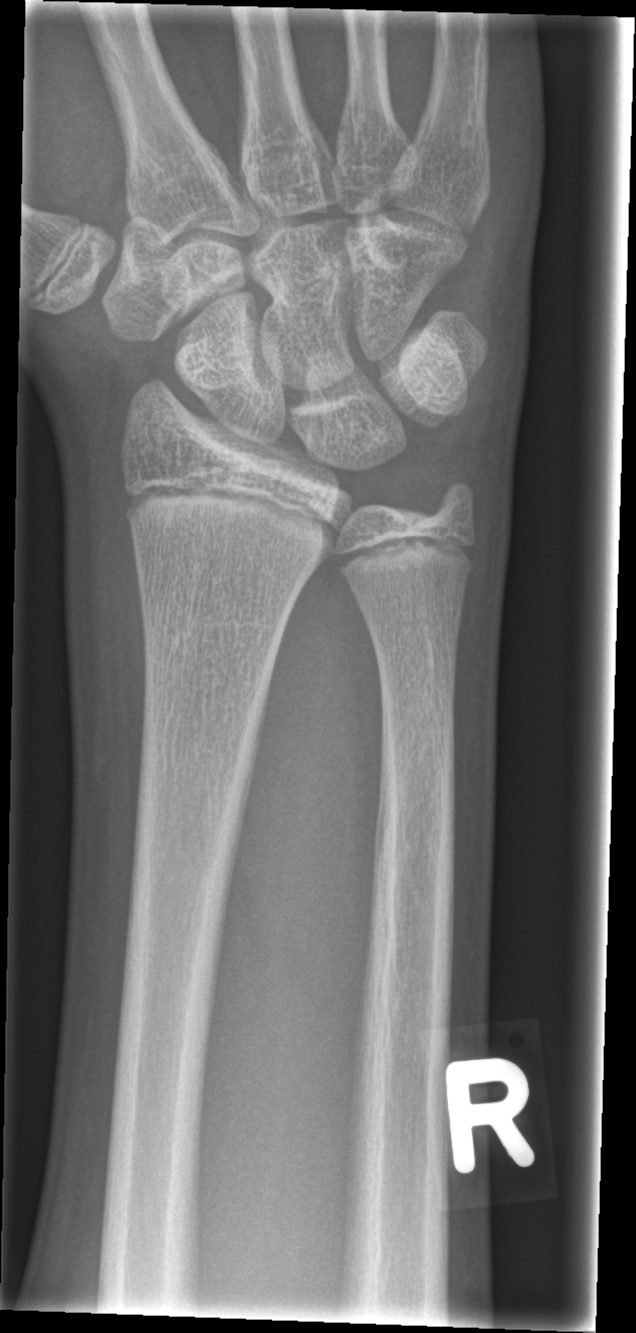

PA/AP, right wrist plain film, pediatric patient (boy, age 14.7), 636 by 1333 pixels.
{
  "fracture": "present but not clearly seen in this view"
}